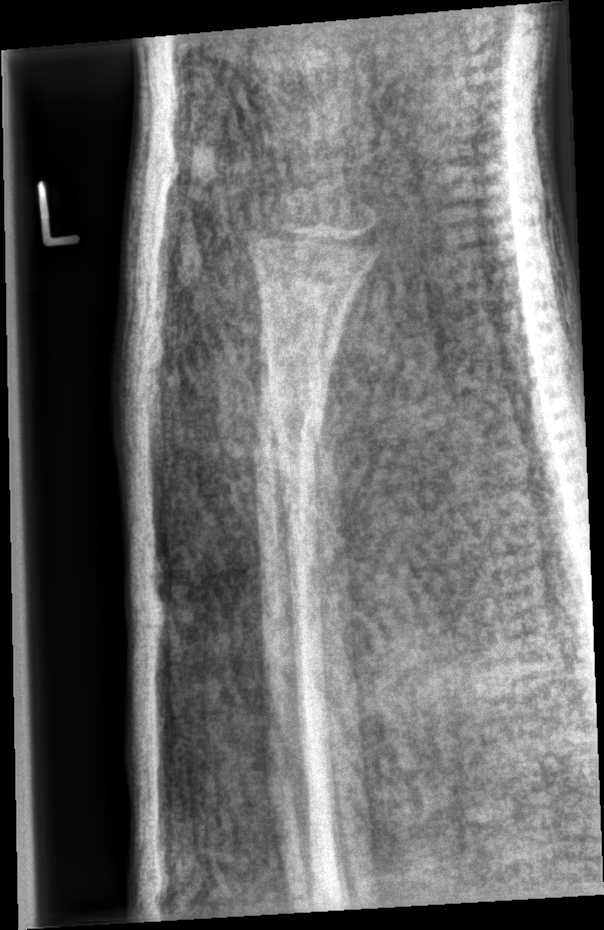

Left wrist radiograph; lat projection; boy, 7.8 yo; imaged through cast; detector: Siemens —
Q: AO code?
A: Fracture classified AO/OTA 23r-M/3.1; 23u-M/2.1
Q: Fracture present?
A: One fracture at (left=252, top=387, right=329, bottom=462)